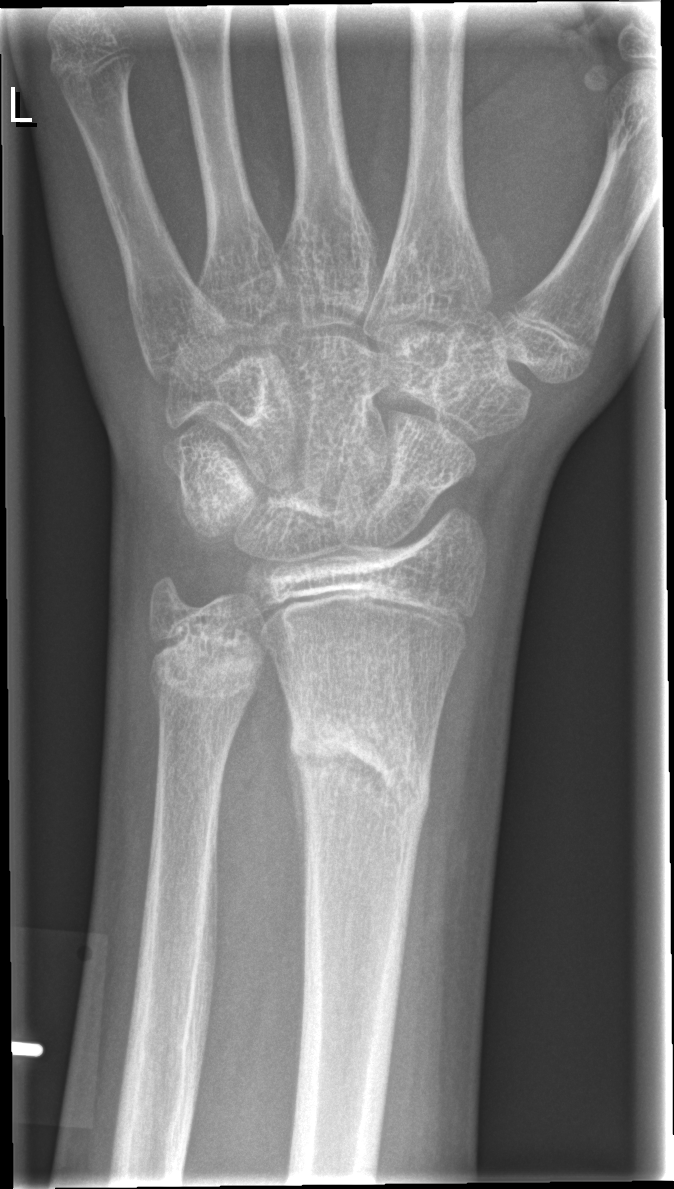

AP projection; Lt plain radiograph of the wrist —
* Osteopenic.
* Bone fracture identified at [x1=286, y1=700, x2=435, y2=824], [x1=146, y1=641, x2=262, y2=712].
* One periosteal new bone at [x1=284, y1=716, x2=310, y2=906].